Right wrist plain film · lateral view · pediatric patient (boy, age 13.5) · Siemens —

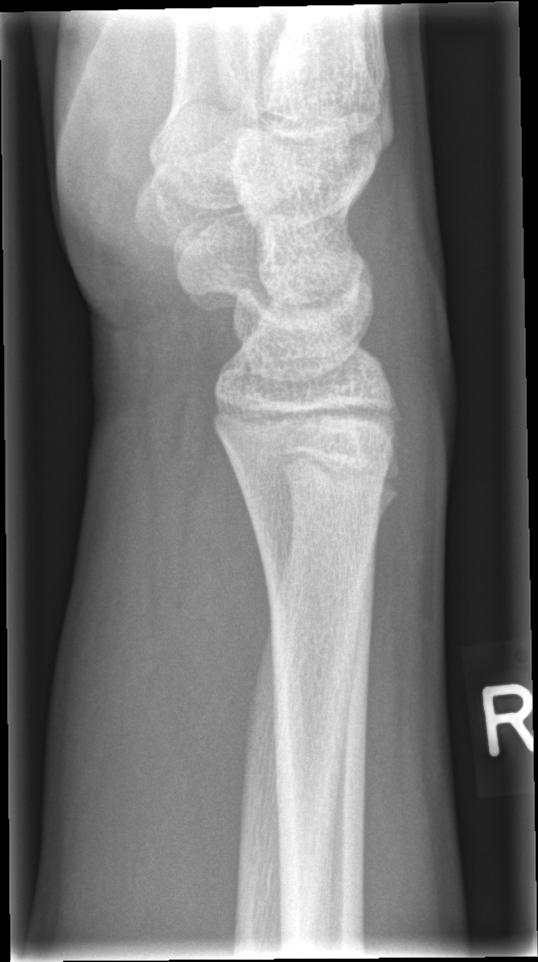

fracture: none labeled